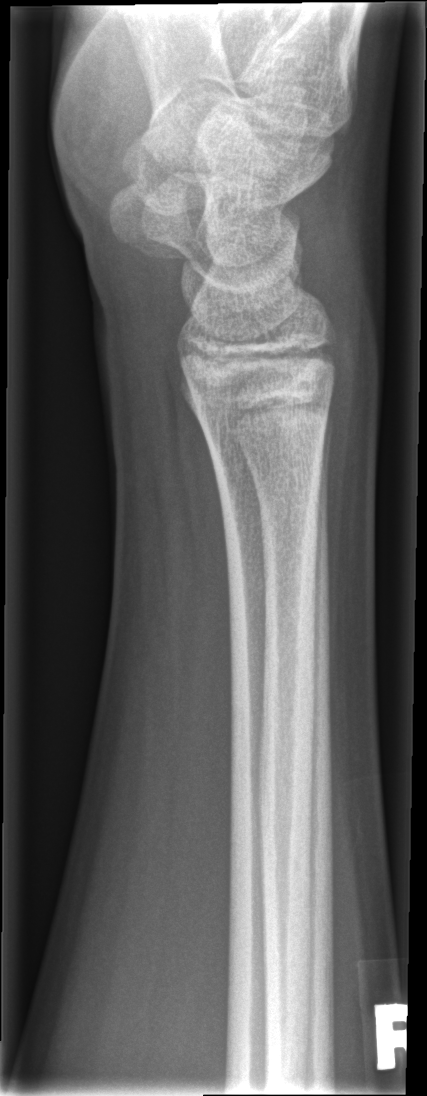
R plain radiograph of the wrist · lateral · 15.4-year-old boy.
Fx: none.